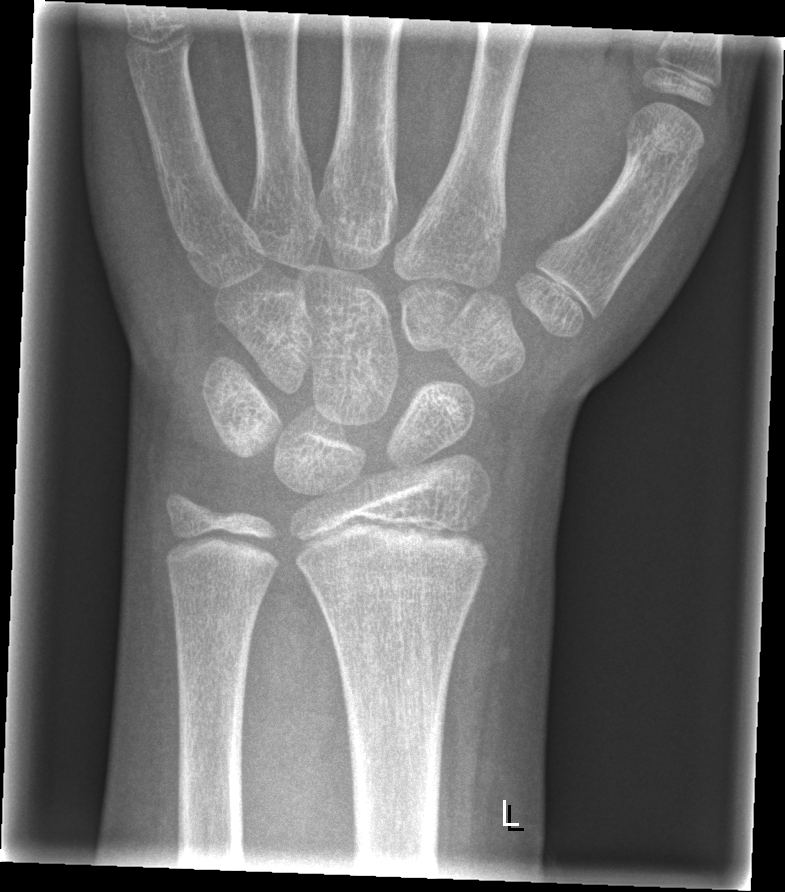
Left wrist XR · AP view · follow-up · image size 785x892 —
FINDINGS: Fracture classified AO/OTA 23r-E/2.1. Fx present but not clearly seen in this view.